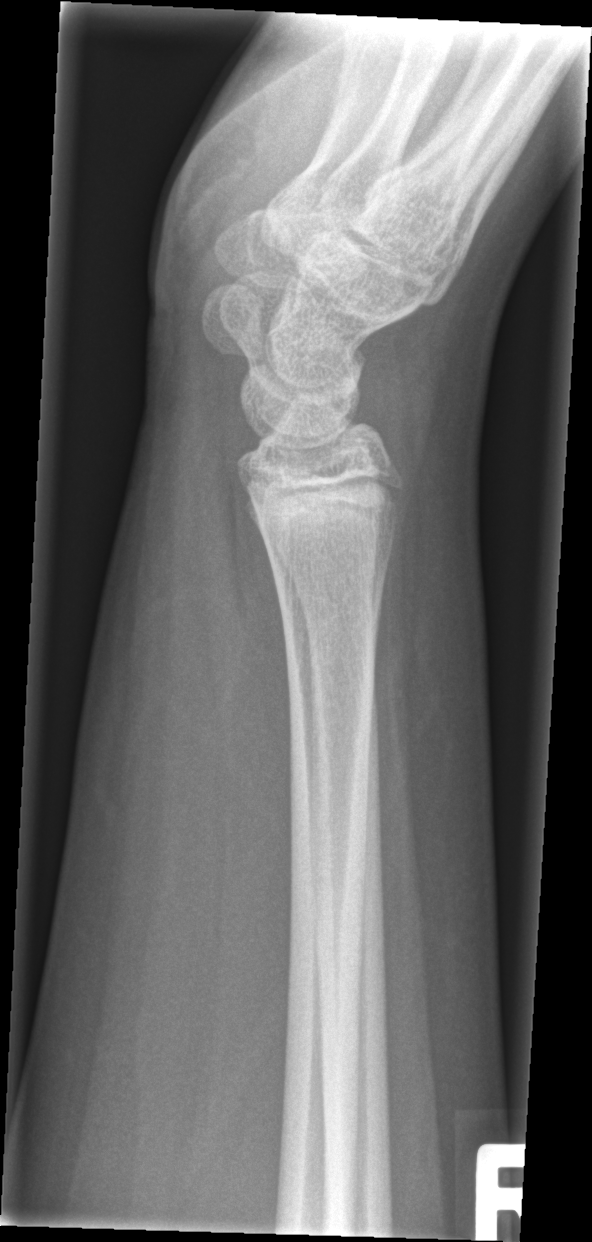
Lateral | right wrist radiograph | index exam | 592 by 1242 pixels.
• No fracture bounding box.